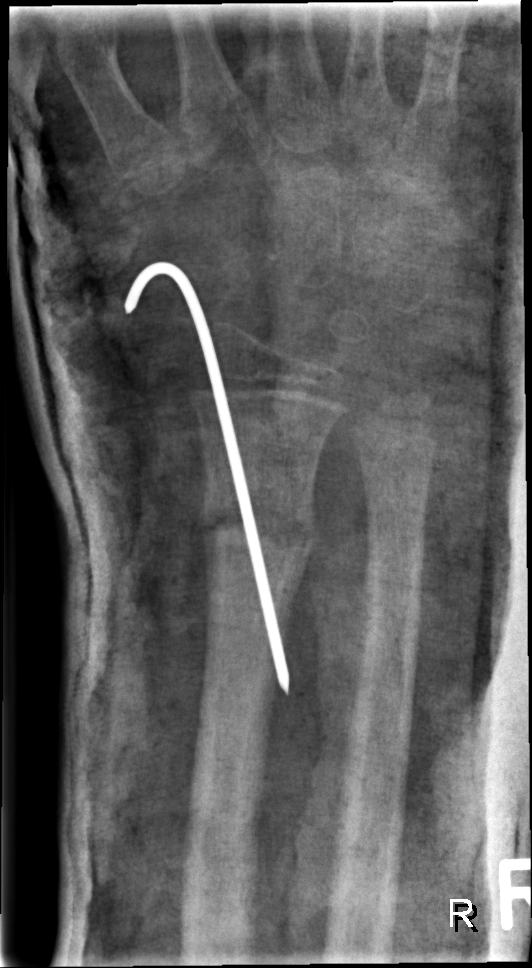
Right wrist plain film | frontal projection | boy, 6.8 yo | Siemens | image 76.6 mm wide.
FINDINGS: (bounding boxes in image-pixel xyxy) One hardware at 120 263 293 698. AO code 23r-M/3.1. Fx: 198 485 313 582.